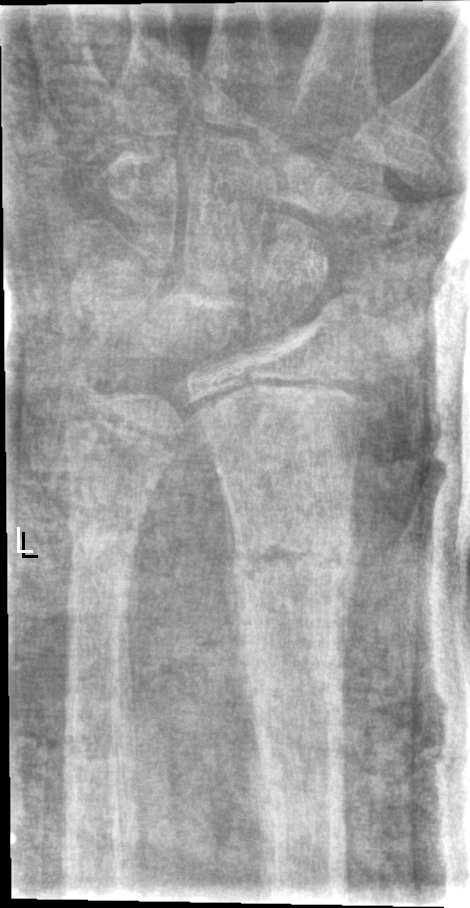

AP projection · left wrist XR · age 13.5 y, male · subsequent exam · cast in situ · image width 67.7 mm.
Findings: (coordinates are [x1, y1, x2, y2] in image pixels) Fracture classified AO/OTA 23-M/3.1. Bone fractures — bbox(230, 520, 362, 592) bbox(65, 515, 154, 569).